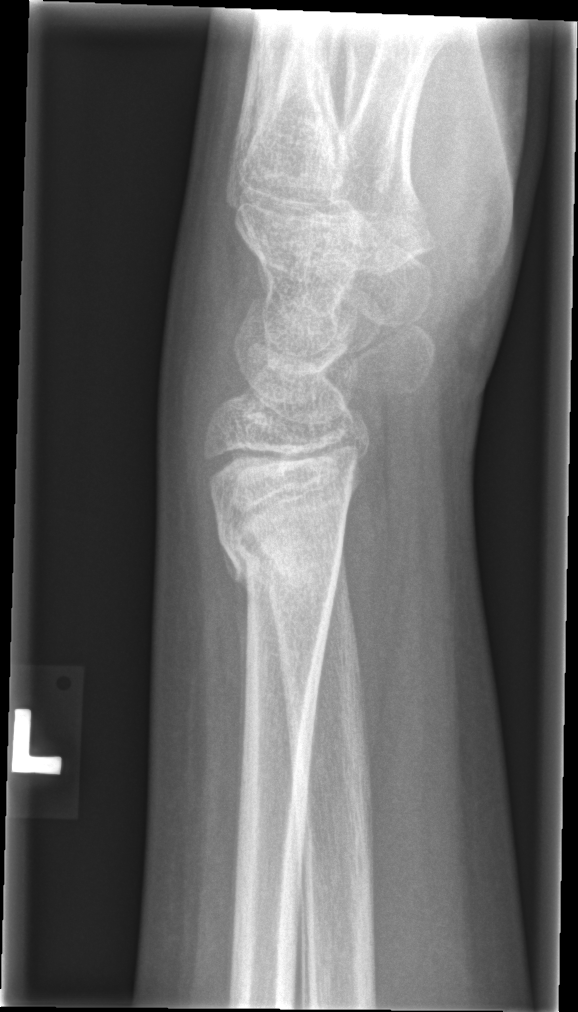
Lateral | L plain radiograph of the wrist | male, 12.4 yo | image 83.2 mm wide | 578 by 1012 pixels:
Pixel coordinates, top-left origin, xyxy.
One bone fracture at (212, 510, 348, 597).
Reduced bone mineral density.
Periosteal reaction — (222, 541, 250, 845).